Lt plain radiograph of the wrist; frontal; boy, 13.5 yo:
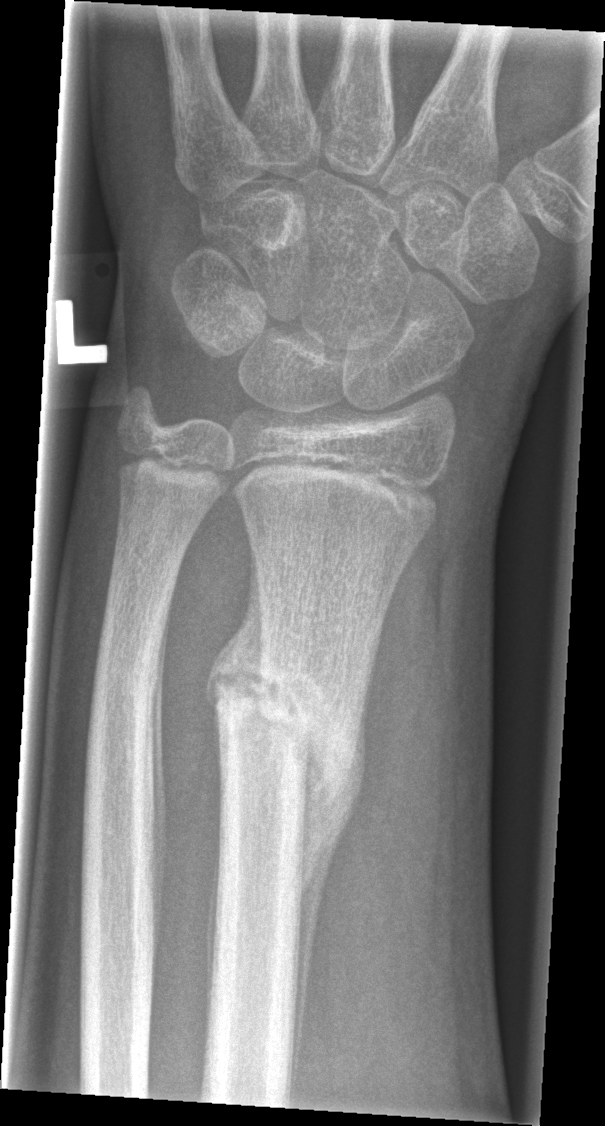

fracture = 2 @ (205, 611, 370, 847) (81, 608, 175, 806)
AO classification = 23r-M/3.1; 23u-M/2.1
periosteal reaction = (291, 686, 368, 1099); (206, 541, 266, 720); (150, 581, 177, 972)